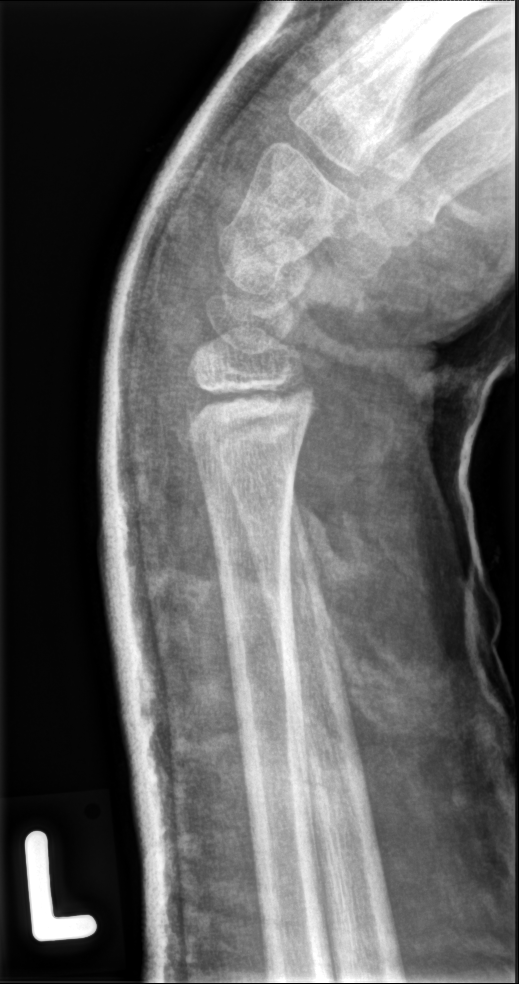 Lt wrist XR, lateral view, male, 10.8 yo, subsequent exam, cast present —
Fracture — <166,370>-<323,461>.
Fracture classified AO/OTA 23r-E/2.1.